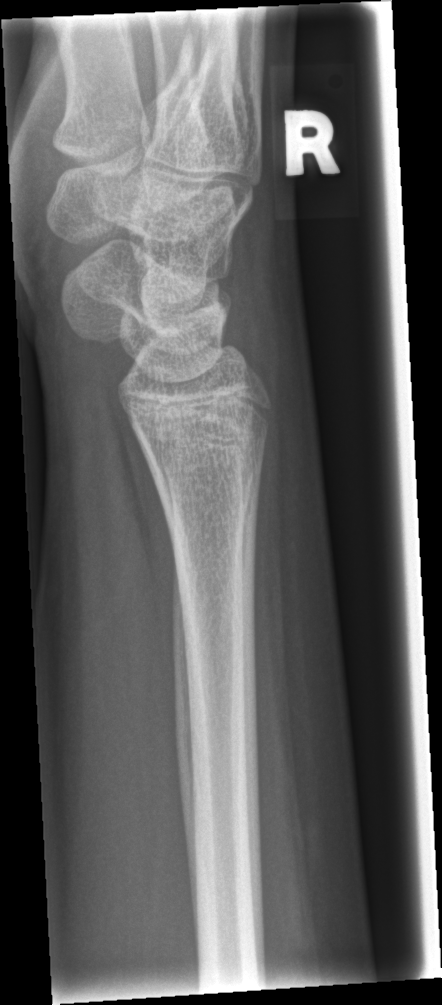

Lat projection; right wrist X-ray; female, 15.1 yo
fracture = none labeled